Lateral | left wrist XR | boy, 14.1 yo | detector: Siemens: 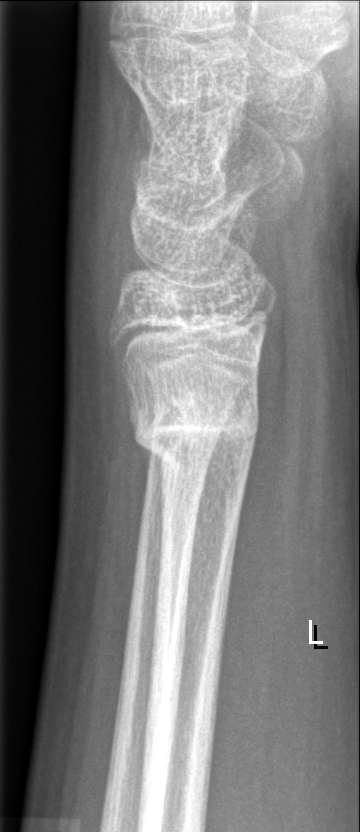

# pixel coordinates, top-left origin, xyxy
fracture: bbox(125, 390, 261, 474)